L wrist radiograph | lat 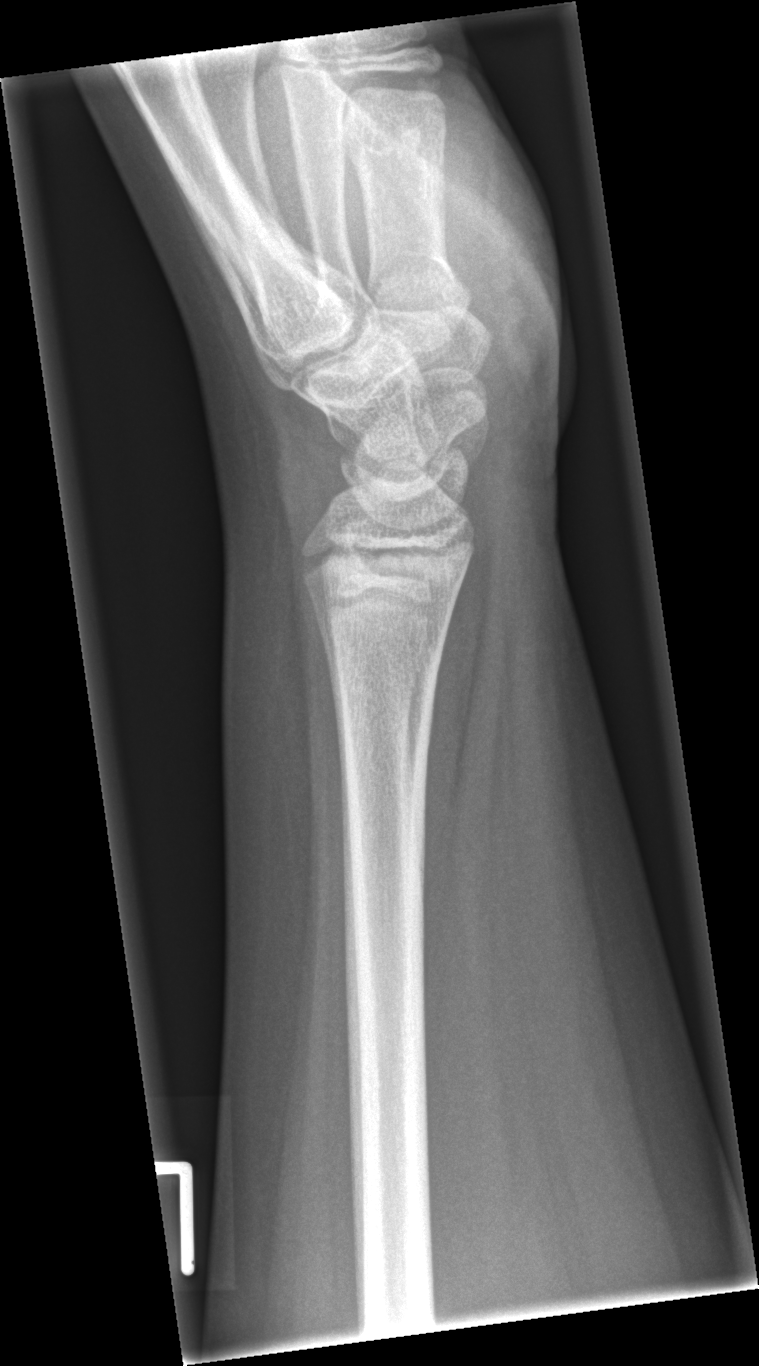 Q: Any fracture seen?
A: Fx: none